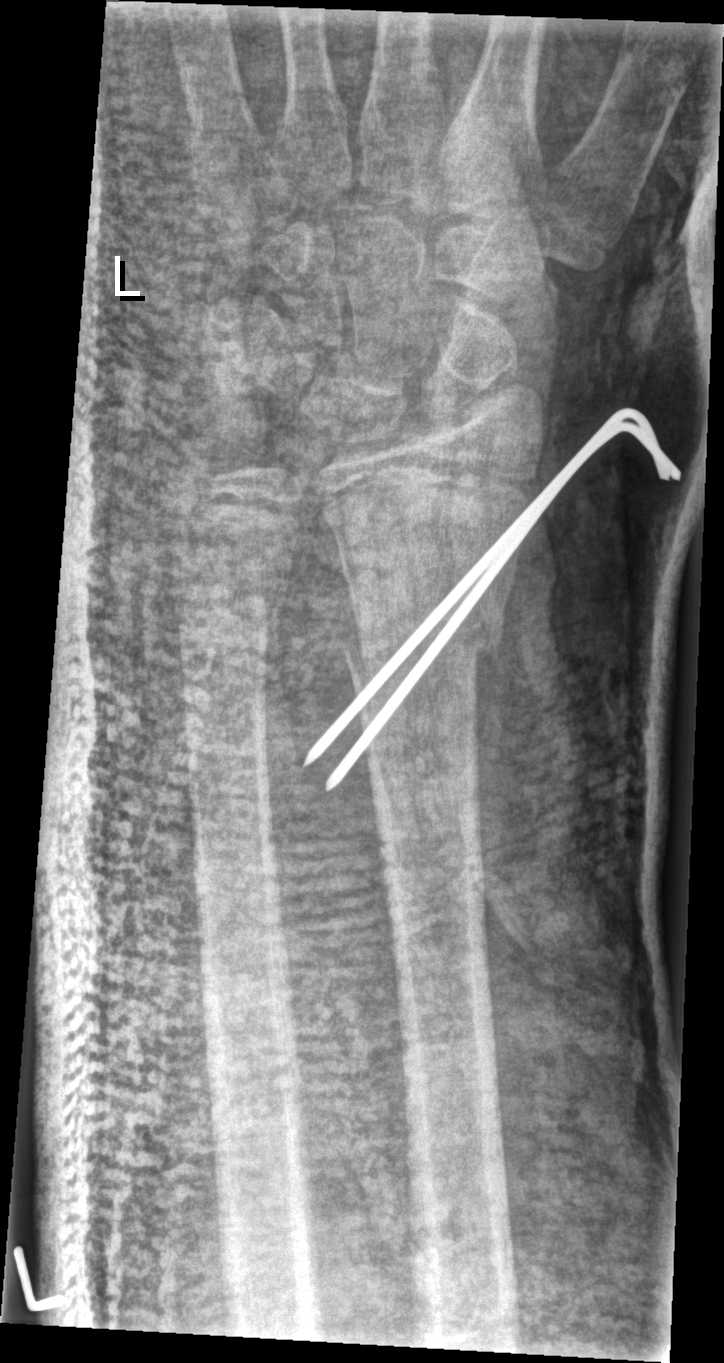

Left wrist pediatric wrist radiograph | frontal view | male, 12.7 yo
• Metallic hardware — (left=296, top=393, right=689, bottom=796).
• AO/OTA classification: 23-M/3.1; 23u-E/7.
• One bone fracture at (left=334, top=608, right=507, bottom=676).